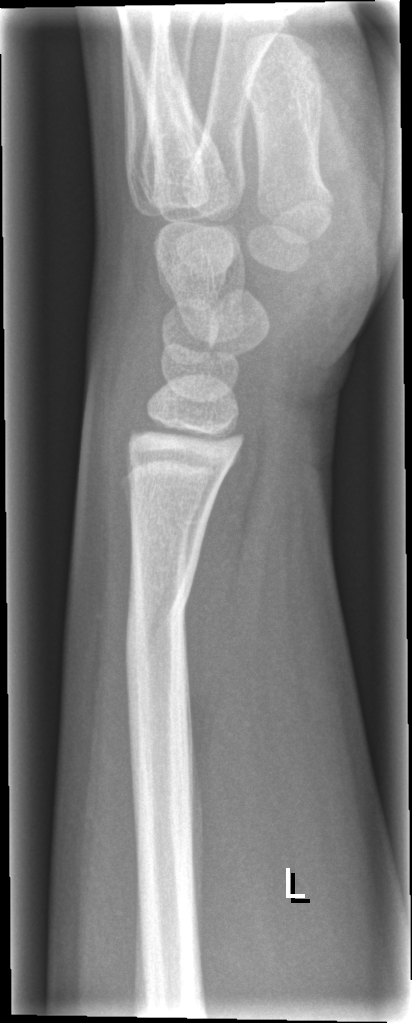
Left wrist XR; lateral view; 7.8-year-old boy; presentation radiograph:
(bounding boxes in image-pixel xyxy)
Q: Any fracture seen?
A: Fx identified at [x1=121, y1=565, x2=201, y2=664]